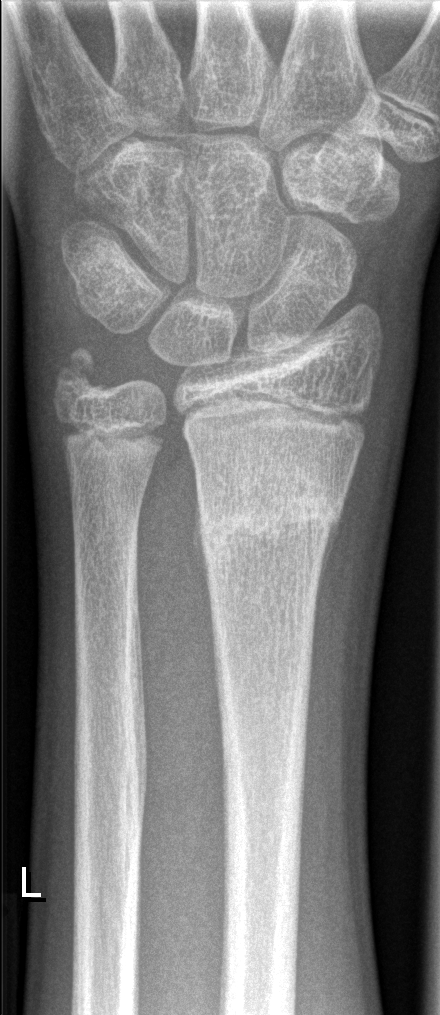
Lt wrist plain film · AP · age 13.3 y, boy · follow-up study · image size 440x1015:
Decreased bone density (osteopenia). Fx — 191,463,348,572
  51,344,107,404. Fracture classified AO/OTA 23r-M/3.1; 23u-E/7. Periosteal reaction — 315,504,344,594.